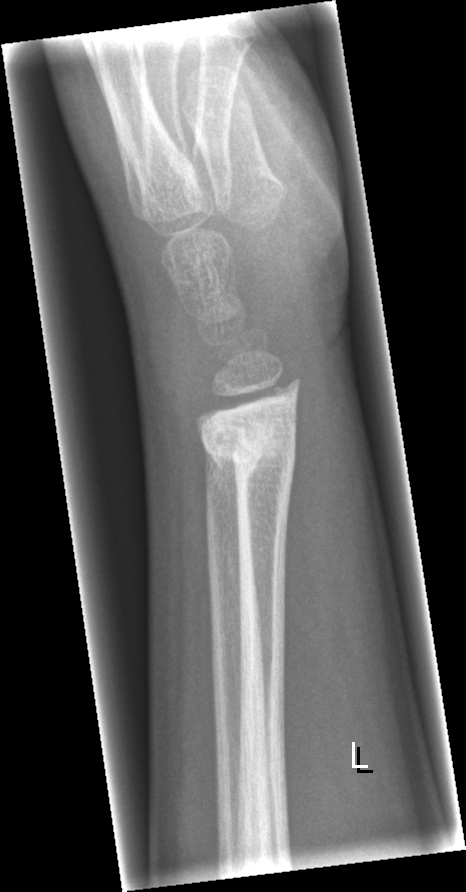

Left wrist X-ray; lat; male, 6.5 yo:
osteopenia: present
fracture: 1 @ (left=195, top=403, right=300, bottom=490)